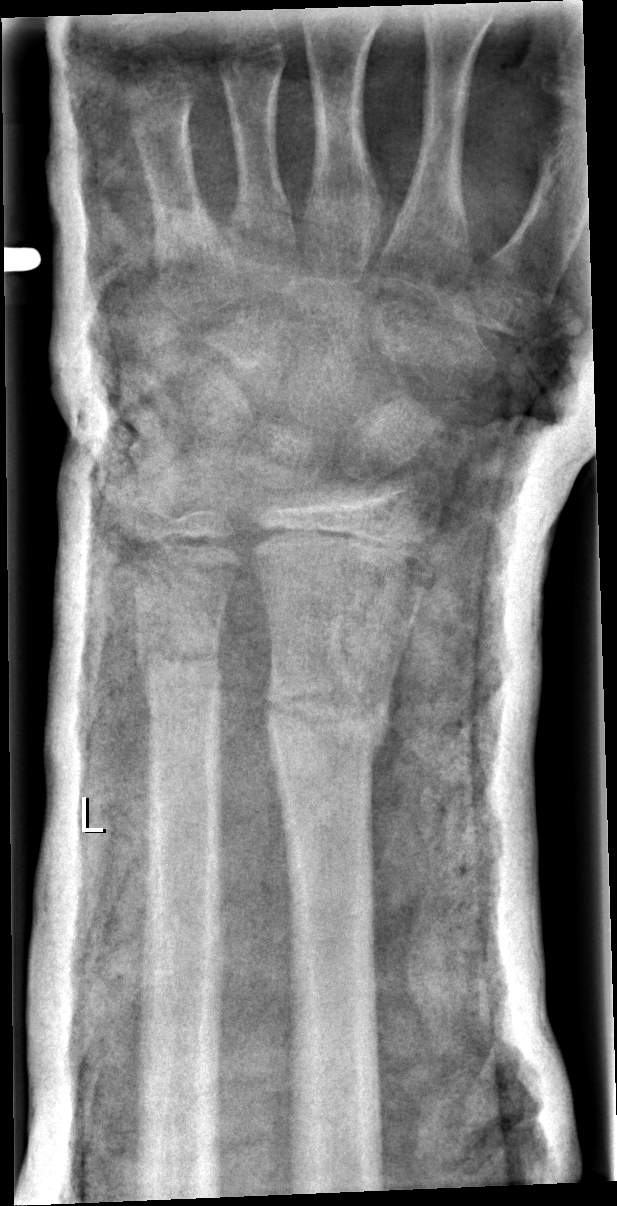 PA/AP projection, left wrist radiograph, cast present, 617 by 1206 pixels.
FINDINGS: (bounding boxes in image-pixel xyxy) Bone fracture identified at (262, 669, 395, 766), (134, 628, 225, 695).